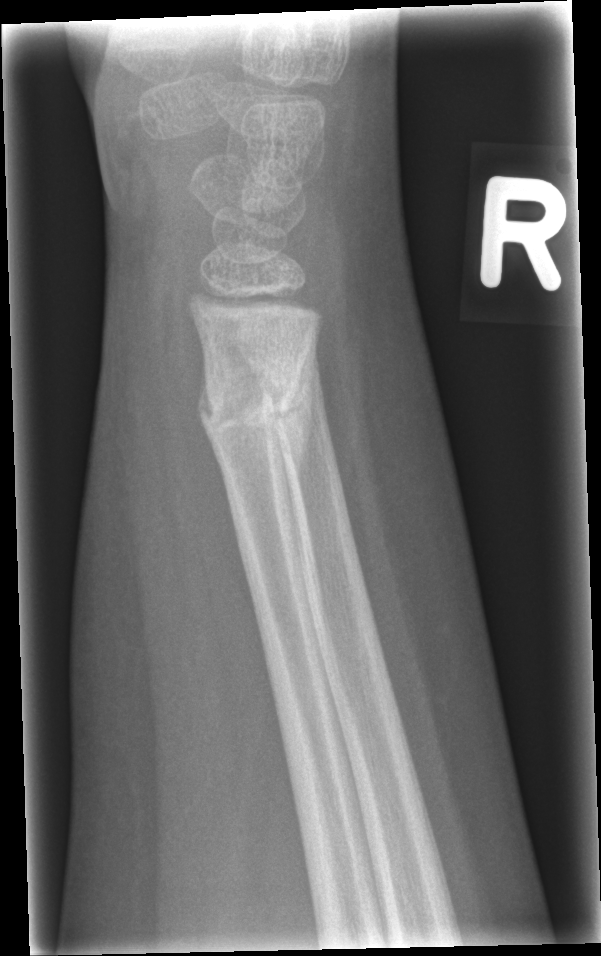 Lateral projection; right wrist radiograph; male, 9.5 yo; Siemens —
(bounding boxes in image-pixel xyxy)
Q: Locate any fractures.
A: Fx — bbox(201, 358, 302, 449)
Q: Is there periosteal reaction?
A: Periosteal thickening: bbox(266, 321, 319, 648)